Right plain radiograph of the wrist · AP projection · age 5.6 y, girl.

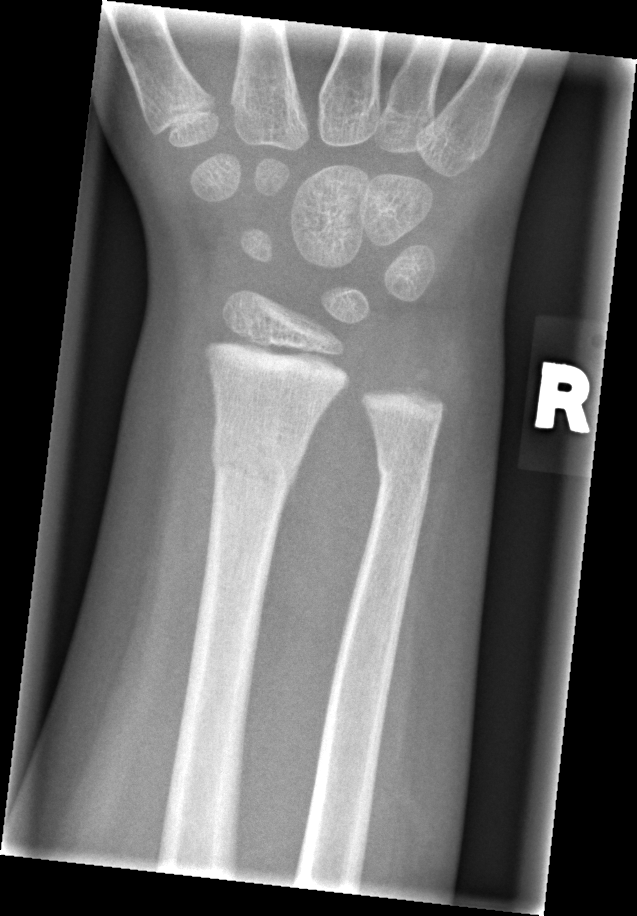

FINDINGS — AO code 23r-M/3.1; 23u-M/2.1. Fracture: [205, 428, 306, 503] [373, 447, 437, 499].